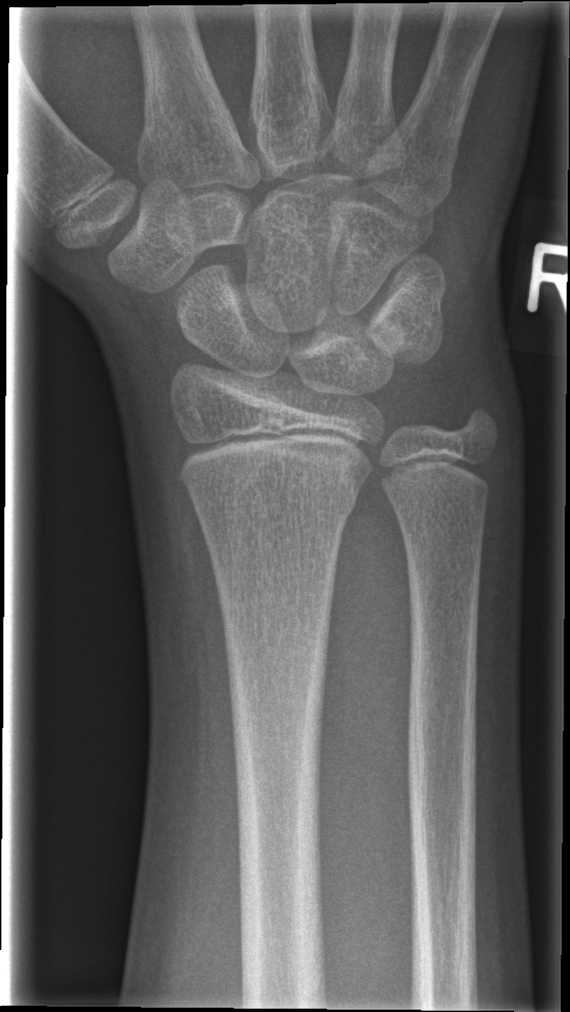 Right wrist X-ray, posteroanterior, pediatric patient (boy, age 11.1), index exam, Siemens
Boxes as x1,y1,x2,y2 (top-left / bottom-right, pixel units). One Fx at (left=187, top=476, right=366, bottom=536).